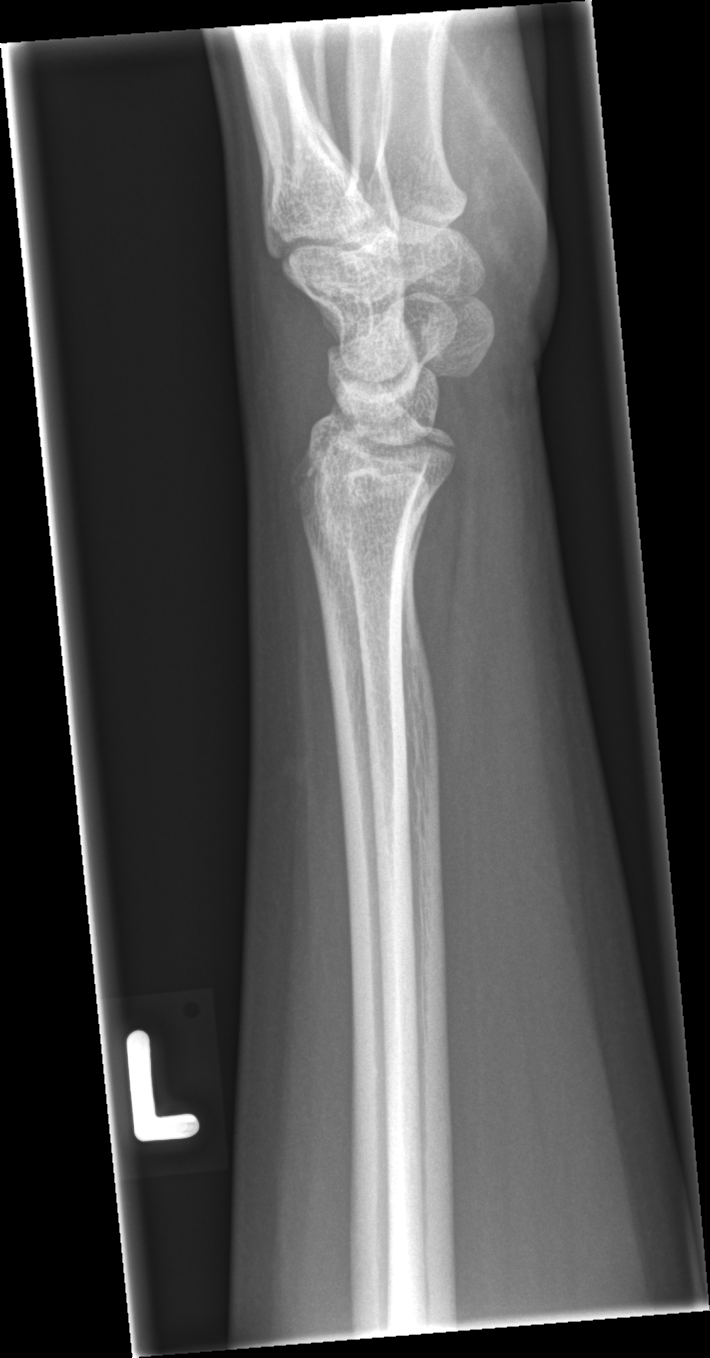
Left wrist X-ray; lat; 102.2 mm image width; image size 710x1358 —
bone fracture = bbox(345, 412, 462, 470)
AO/OTA = 23r-E/3